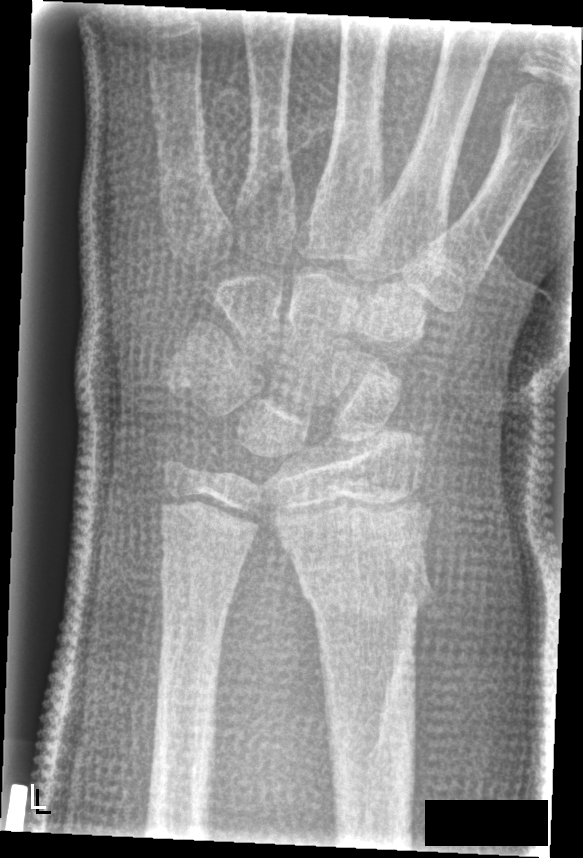
Frontal | Lt wrist X-ray:
bone fracture = 2 @ <290,554>-<438,619> <155,548>-<246,612>